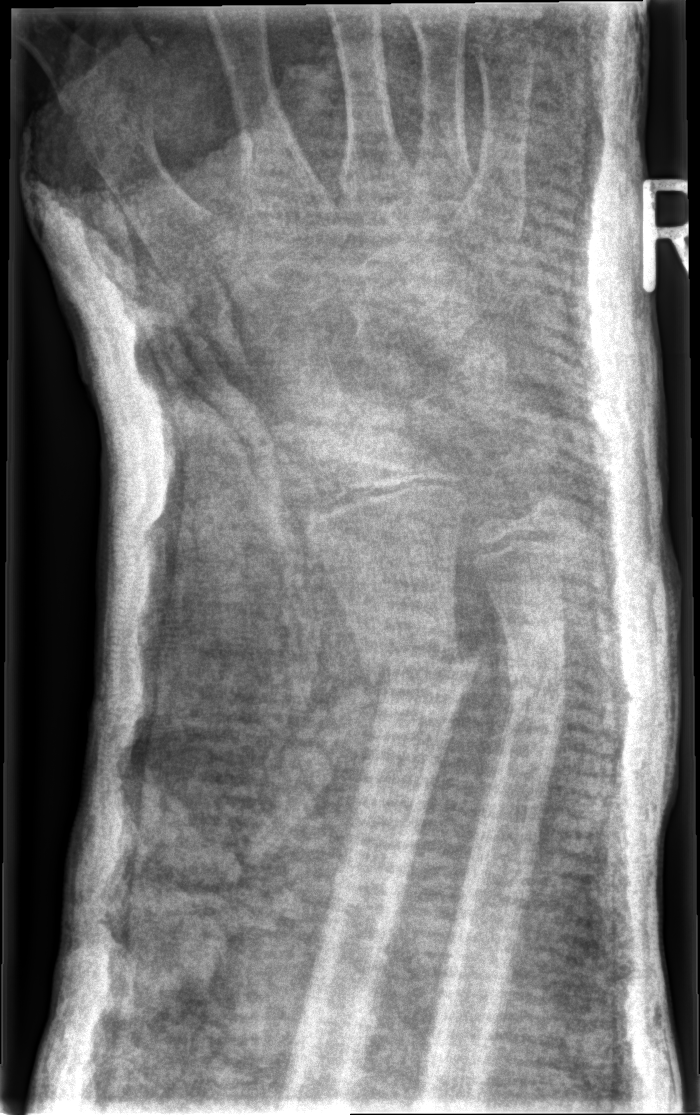 AP projection; right wrist XR; age 9.4 y, male; in cast.
Two Fx at [343, 621, 489, 705], [493, 622, 572, 689].